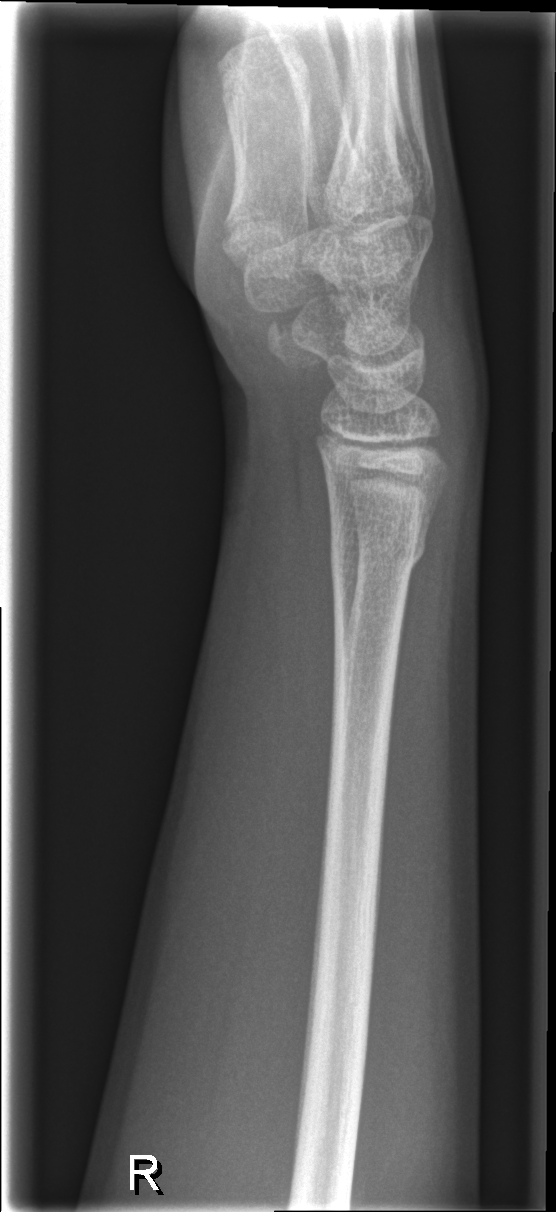 Lat projection · R plain radiograph of the wrist · index exam:
  fracture: 1 @ 325 520 430 585